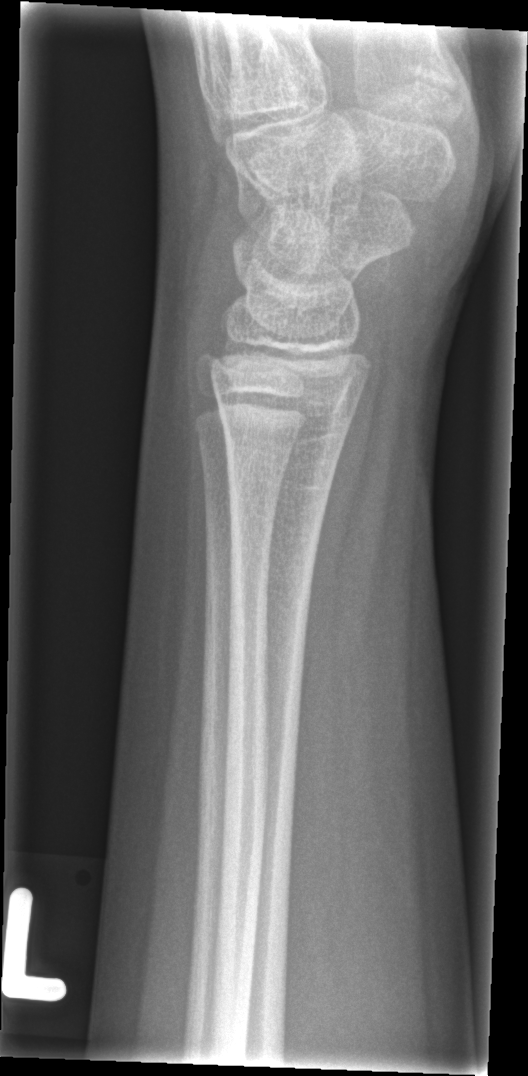 Left wrist plain film, lateral view, age 11.3 y, male, image size 528x1076:
{"fracture": "none labeled"}